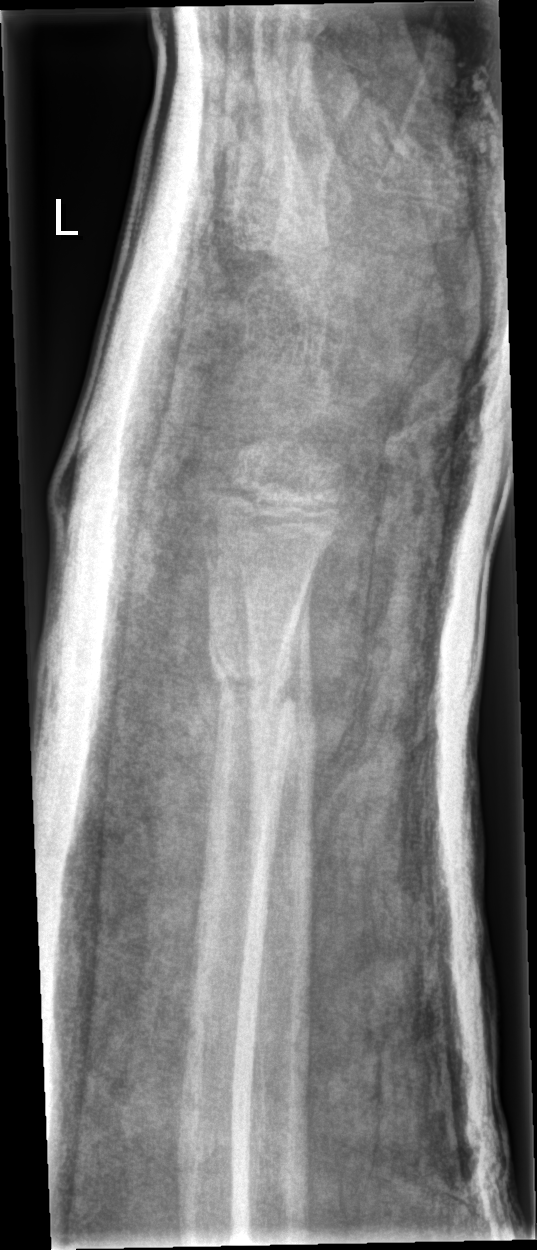
Lateral · left wrist plain radiograph of the wrist · pediatric patient (male, age 9.6) · Siemens · 77.3 mm image width —
Findings: Fx identified at (left=206, top=625, right=304, bottom=731). Fracture classified AO/OTA 23r-M/3.1; 23u-M/2.1.